Right wrist radiograph | AP | age 11.4 y, female | image size 621x1022.

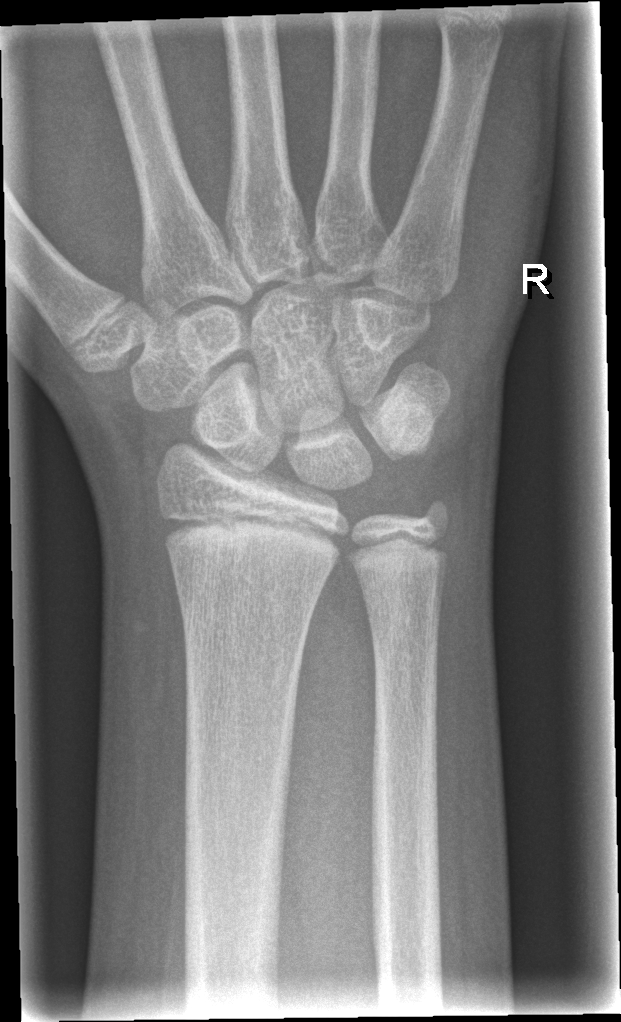
FINDINGS: Fx: none.